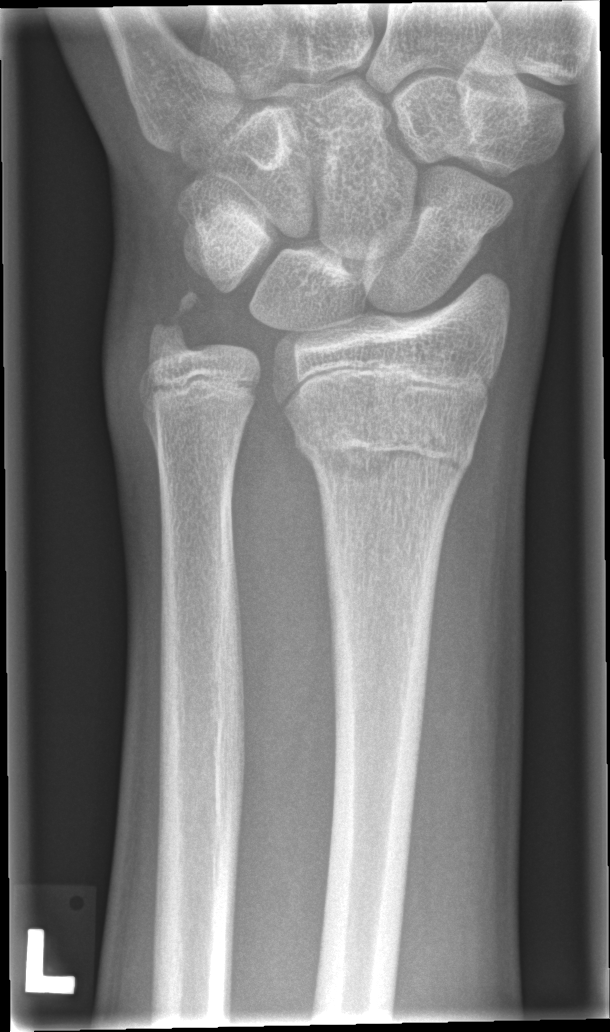

PA/AP | left plain radiograph of the wrist | initial study —
Bone fracture = 2 @ bbox(291, 409, 478, 488) bbox(143, 287, 207, 358)
AO code = 23r-M/3.1; 23u-E/7